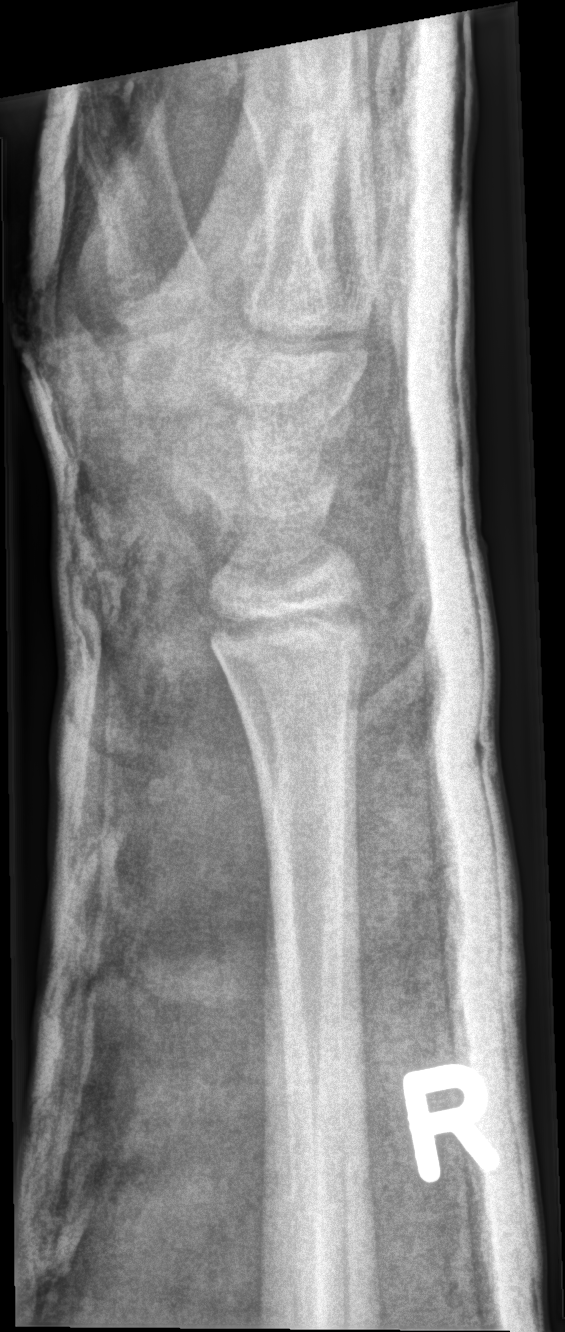 Right wrist pediatric wrist radiograph, lateral view, 12.7y M, subsequent exam —
Fracture: present but not clearly seen in this view
AO code: 23r-E/1